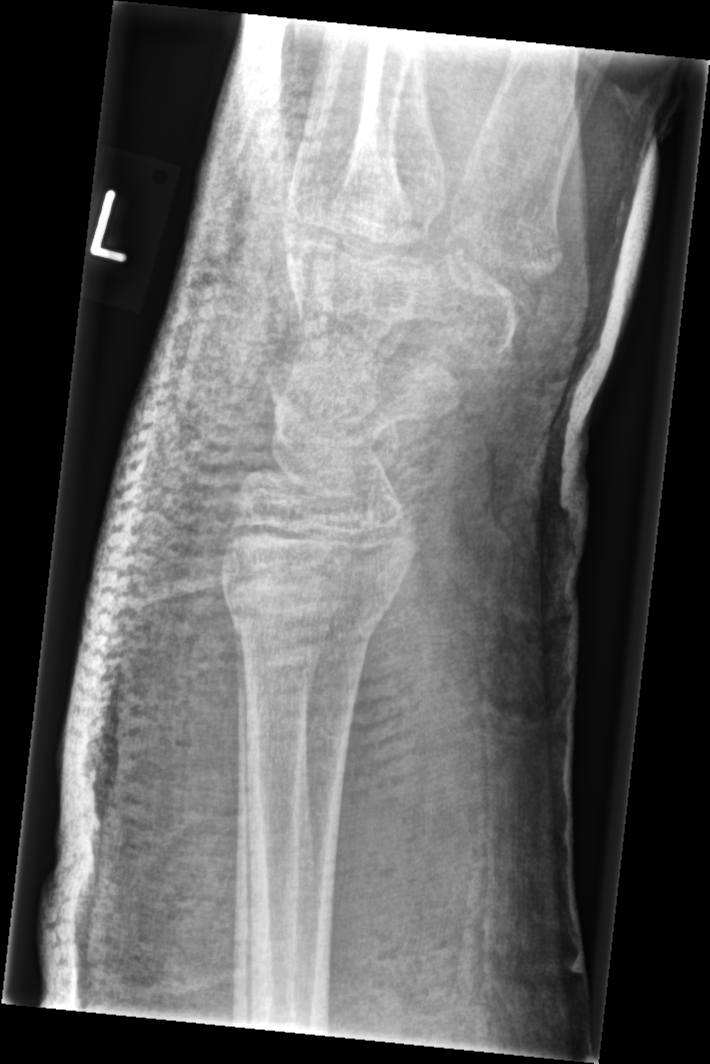

Left wrist XR · lateral view · detector: Siemens.
FINDINGS: (boxes as x1,y1,x2,y2 (top-left / bottom-right, pixel units)) One Fx at [220, 549, 392, 644]. AO code 23r-M/3.1; 23u-E/7.